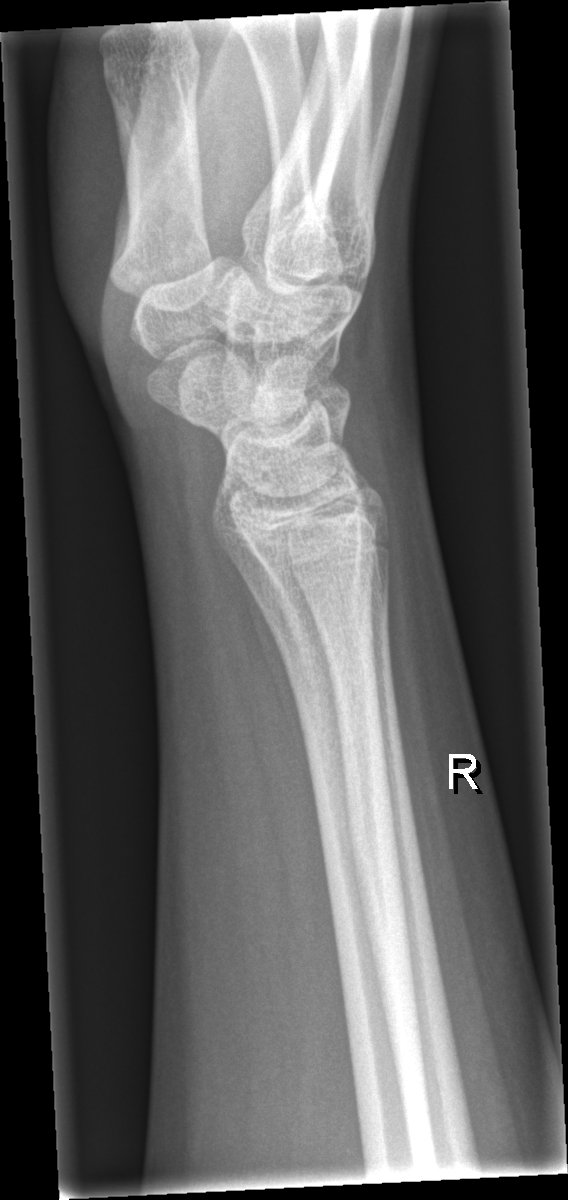 Lat view, right wrist XR
Bone fracture: none labeled